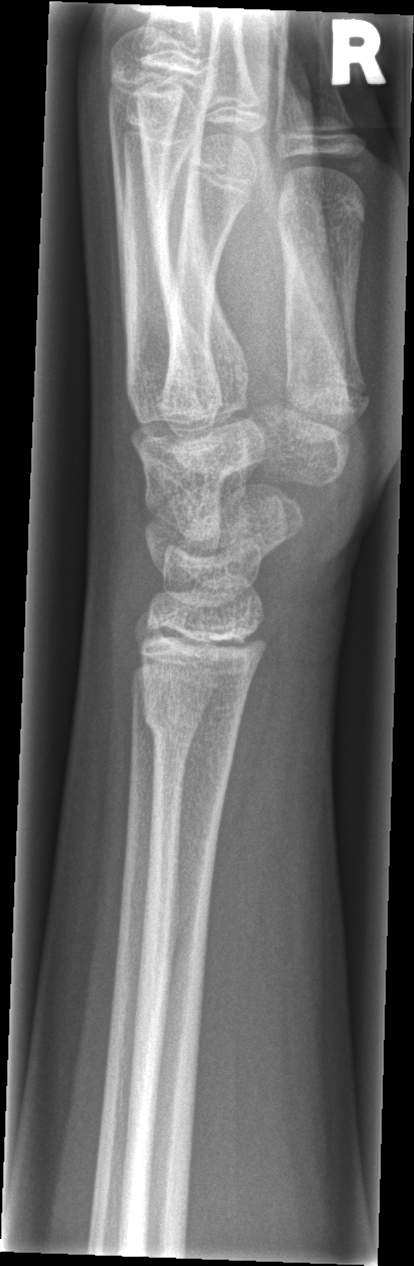

Lat view, wrist X-ray, index exam, image 59.6 mm wide, 414 by 1266 pixels
One Fx at [141, 691, 243, 761].